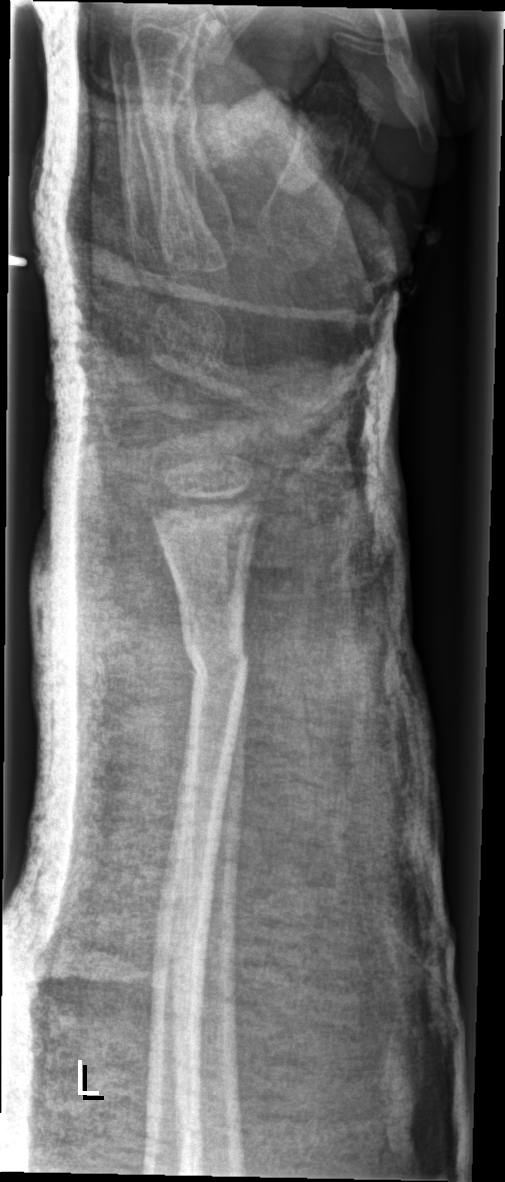

Lat projection, Lt wrist plain film, pediatric patient (male, age 5.1).
Bone fracture — bbox(182, 632, 250, 696).
AO/OTA classification: 23-M/3.1.